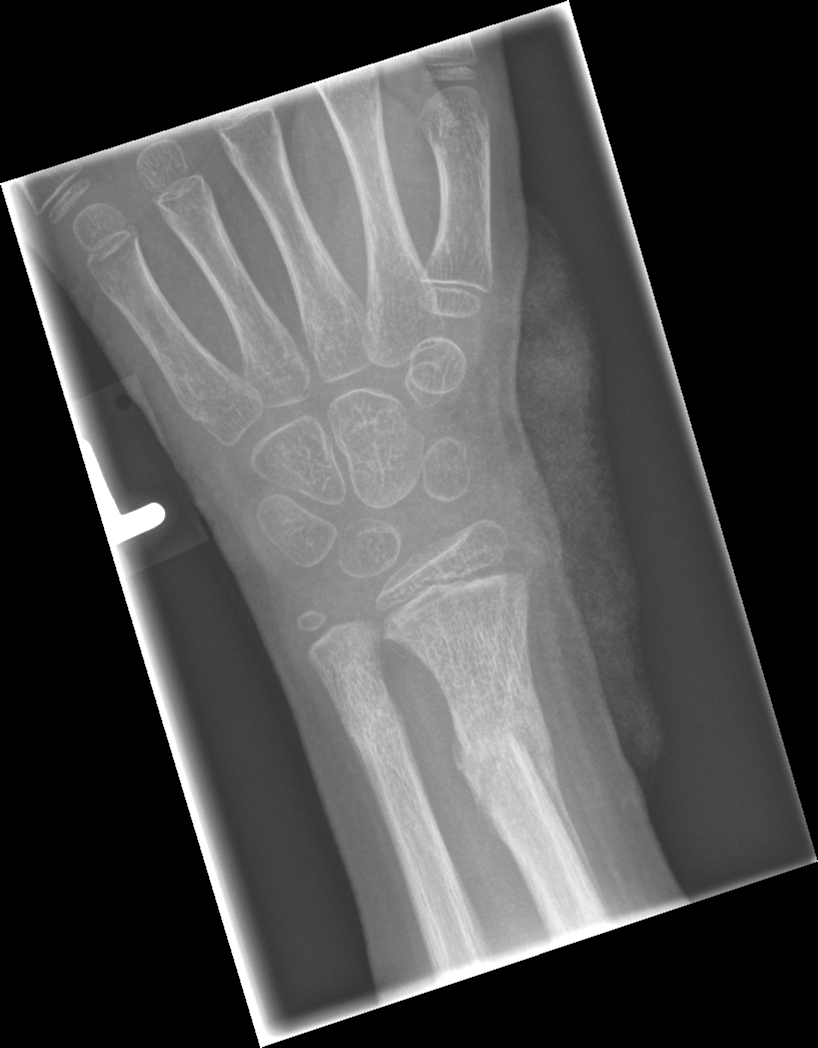

PA; L wrist radiograph:
* Decreased bone density (osteopenia).
* Fracture identified at (left=454, top=704, right=562, bottom=788), (left=332, top=689, right=413, bottom=757).